L wrist radiograph; PA; pediatric patient (male, age 11.9); cast in situ —

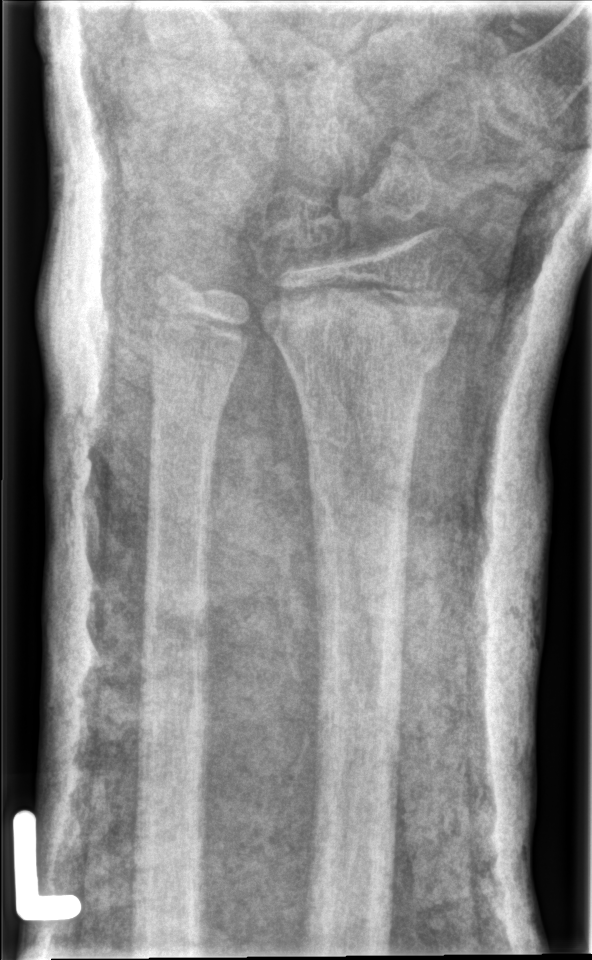

Fracture = bbox(258, 283, 468, 377)